Rt wrist plain film · lateral: 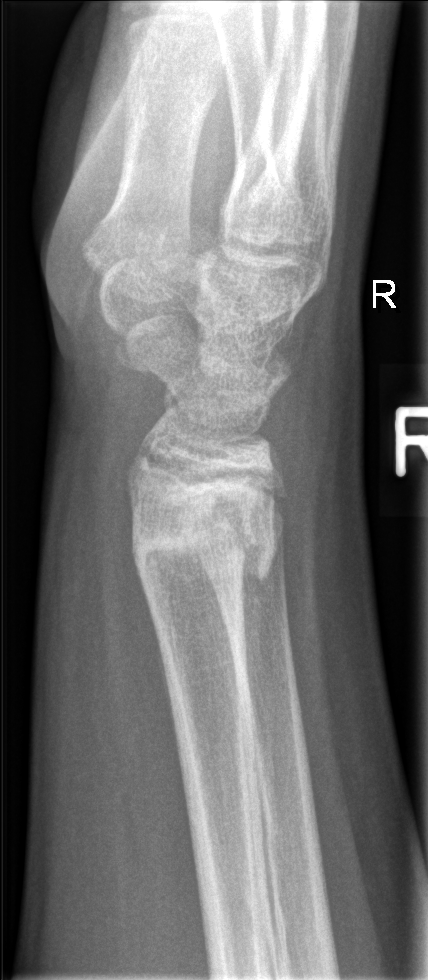
Reduced bone mineral density.
One fracture at bbox(124, 455, 286, 581).